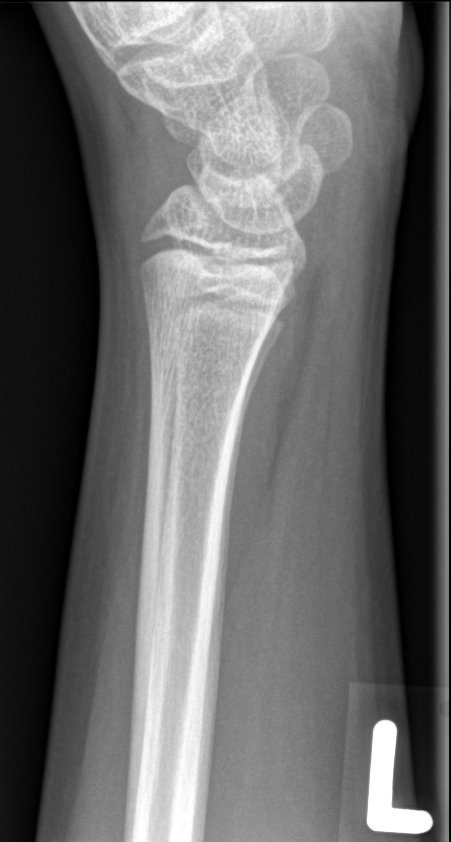 Left plain radiograph of the wrist; lat view; boy, 14.6 yo; presentation radiograph; image 64.9 mm wide:
No fracture labeled.